AP projection; L wrist XR; imaged through cast; acquired on Siemens —

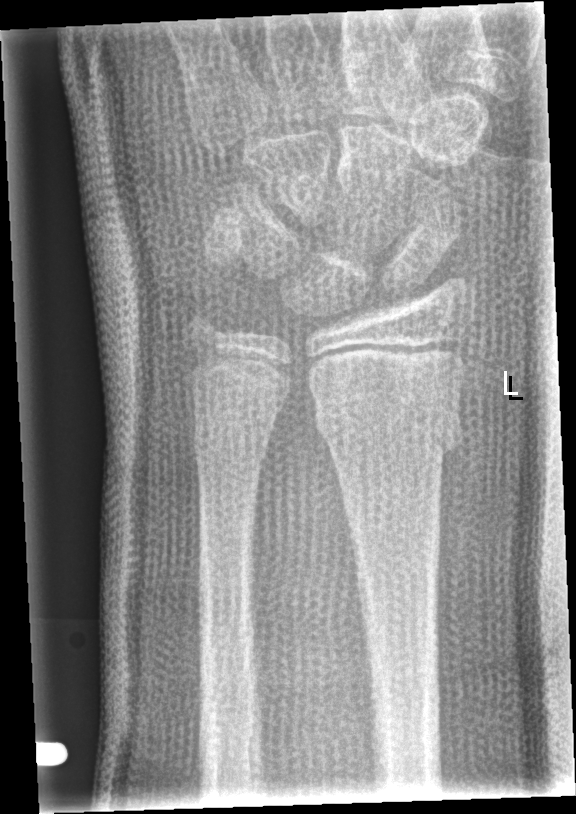 Coordinates are [x1, y1, x2, y2] in image pixels. AO/OTA classification: 23-M/2.1. Fx — 311,394,469,460
  191,427,273,474.